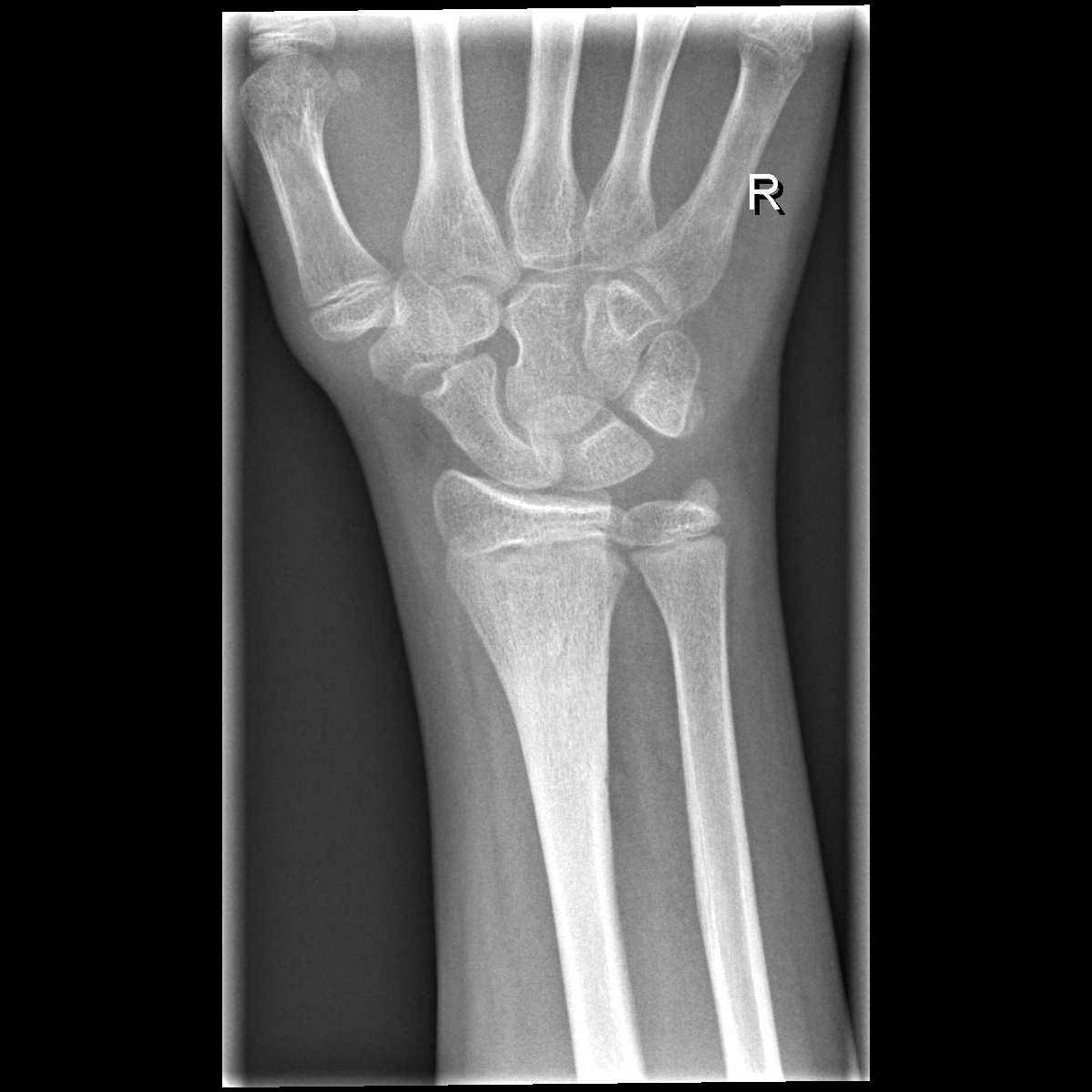 Rt wrist radiograph; AP view.
Findings: Fracture identified at 495 624 617 870.